R pediatric wrist radiograph | PA/AP view | pediatric patient (girl, age 13.4) —

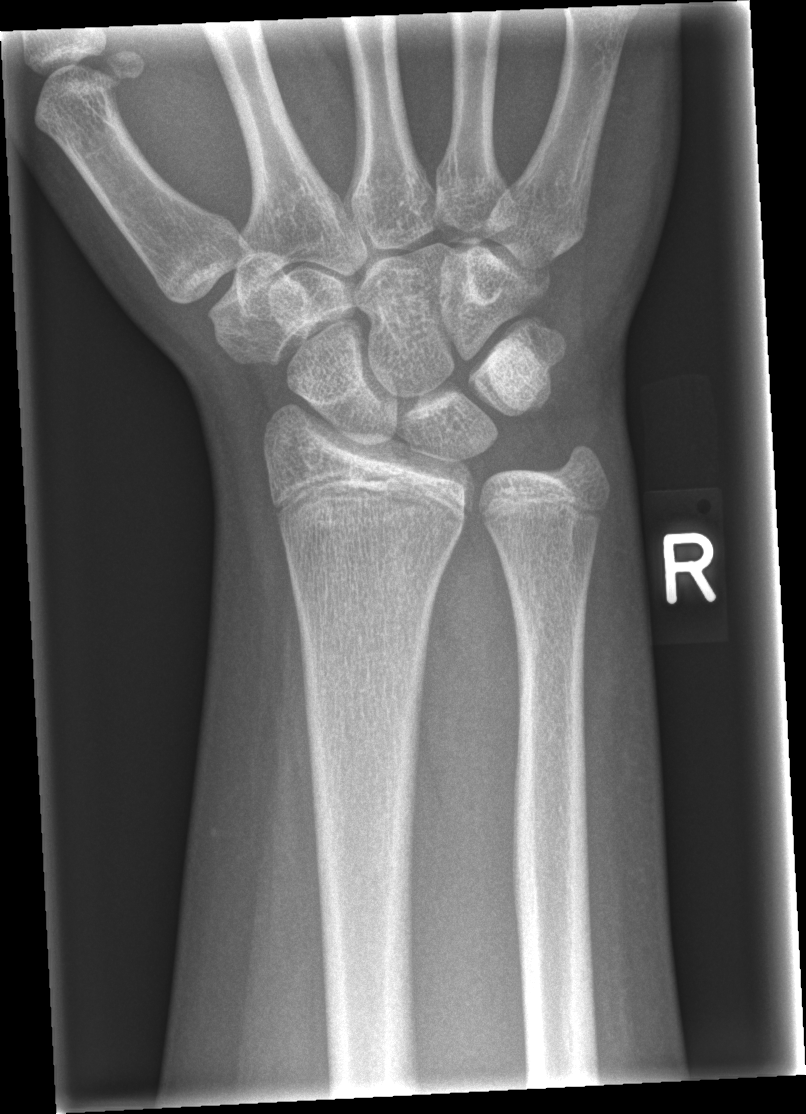

- Fx: none.